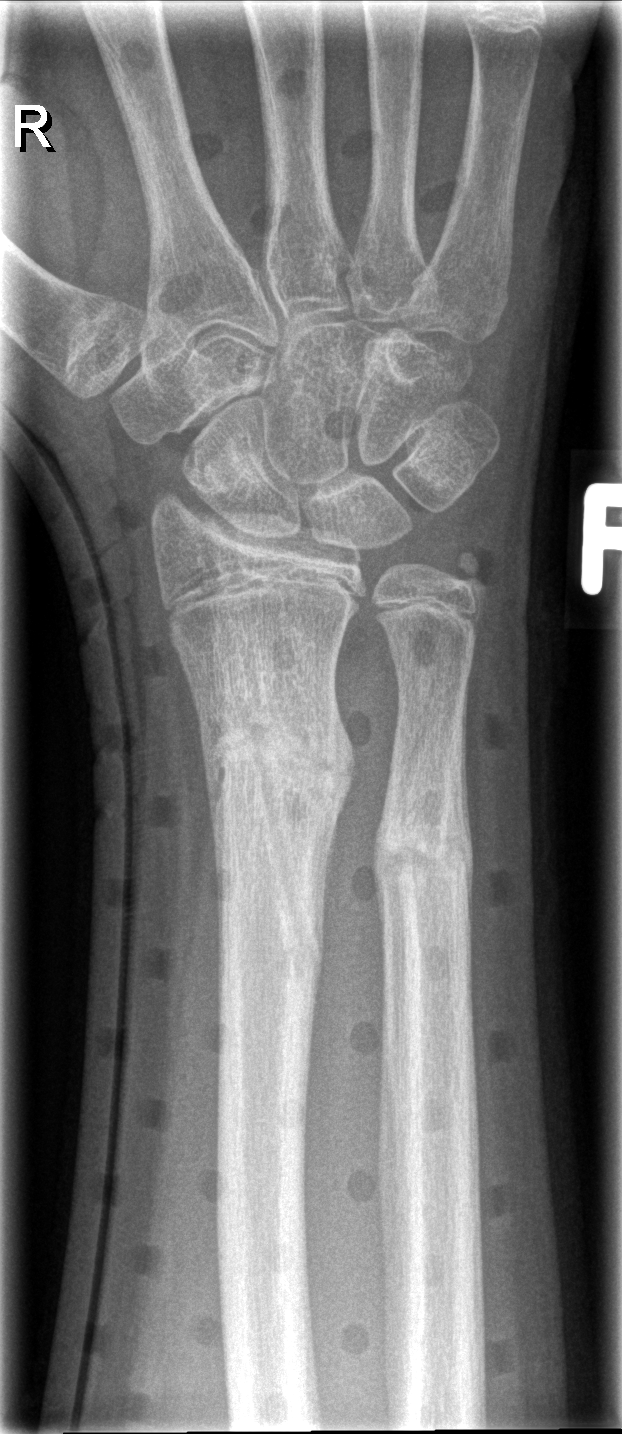 Rt pediatric wrist radiograph · PA · cast present.
Q: Locate any fractures.
A: Fracture identified at (206, 692, 358, 834) (374, 795, 478, 904) (436, 541, 499, 610)
Q: What is the AO/OTA classification?
A: AO/OTA classification: 23r-M/3.1; 22u-D/4.1; 23u-E/7